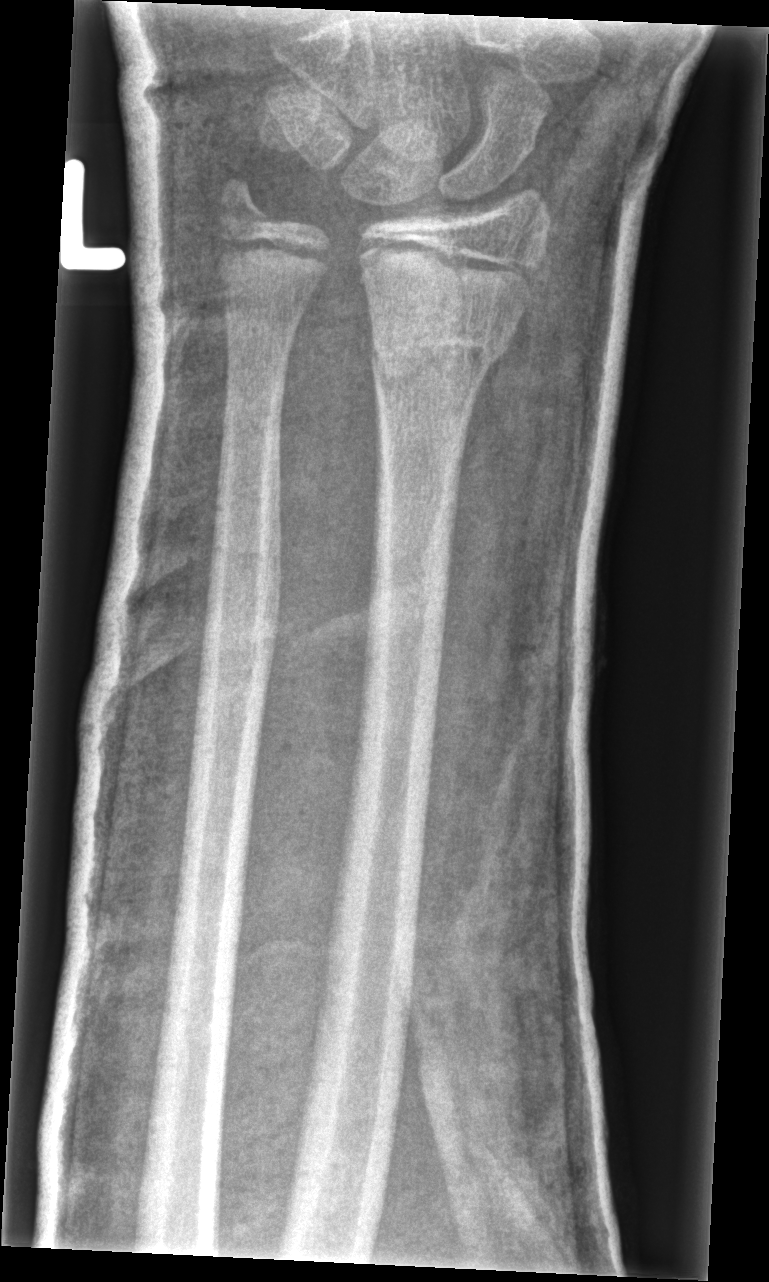 PA/AP view | left wrist XR | subsequent exam | cast present —
(pixel coordinates, top-left origin, xyxy)
Q: Any fracture seen?
A: Fx — <364,309>-<522,398> <211,170>-<275,233>